Lateral projection, right wrist radiograph, 12-year-old boy —

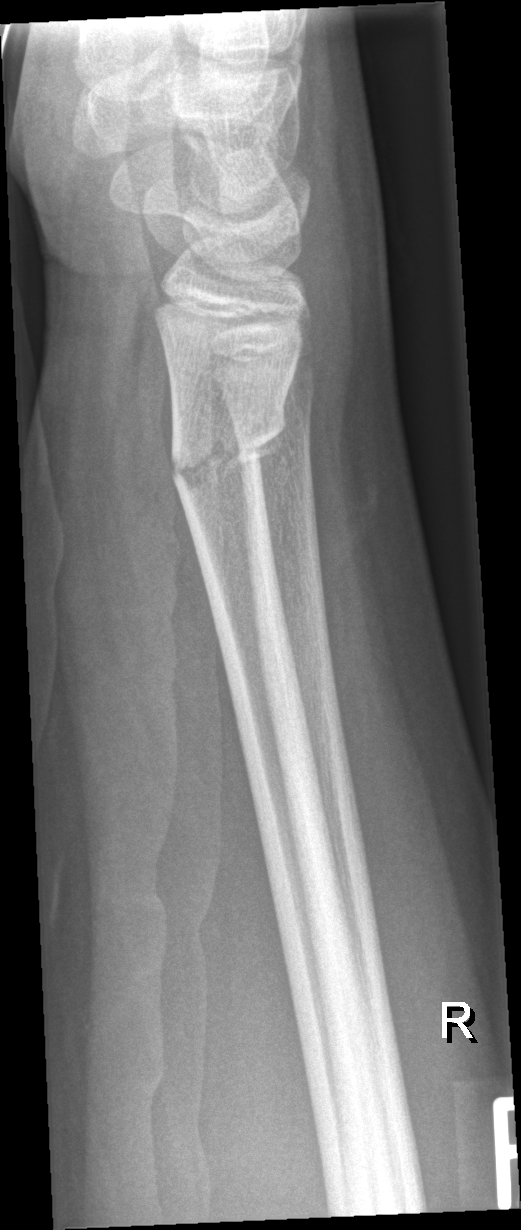

(bounding boxes in image-pixel xyxy)
Q: Fracture present?
A: One Fx at [x1=164, y1=396, x2=293, y2=498]